PA/AP · right wrist XR · male, 10.2 yo · cast in situ · acquired on Siemens · 624 by 995 pixels. 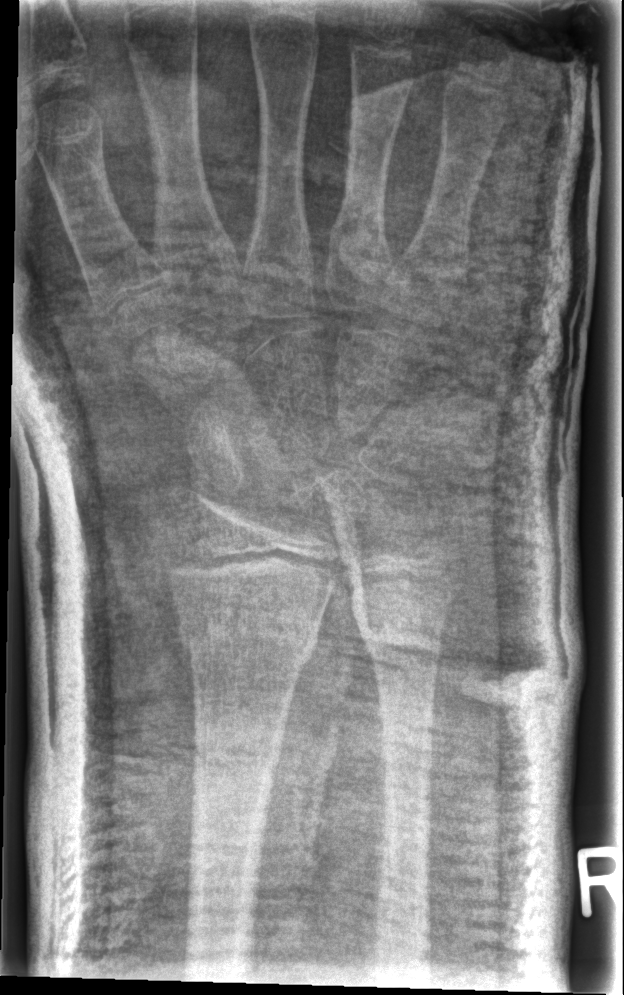
• Bounding boxes in image-pixel xyxy.
• Bone fracture identified at 175 598 322 672.